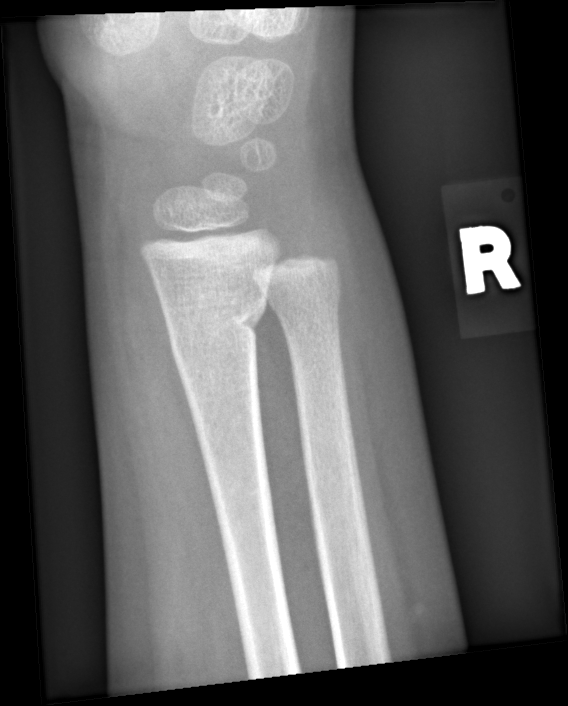
Oblique; R wrist XR; age 4.1 y, male; initial study; image 81.8 mm wide; 568 x 706 px:
  fracture: [x1=164, y1=293, x2=268, y2=365] [x1=260, y1=278, x2=346, y2=315]
  ao: 23-M/2.1